Lt wrist X-ray · PA projection · 4.6y F:
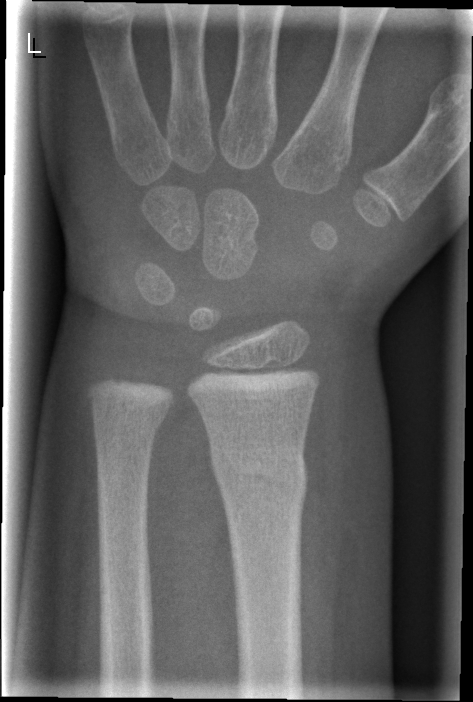

Bounding boxes in image-pixel xyxy. AO/OTA classification: 23-M/2.1. Fracture identified at <207,440>-<311,512> <89,411>-<171,451>.